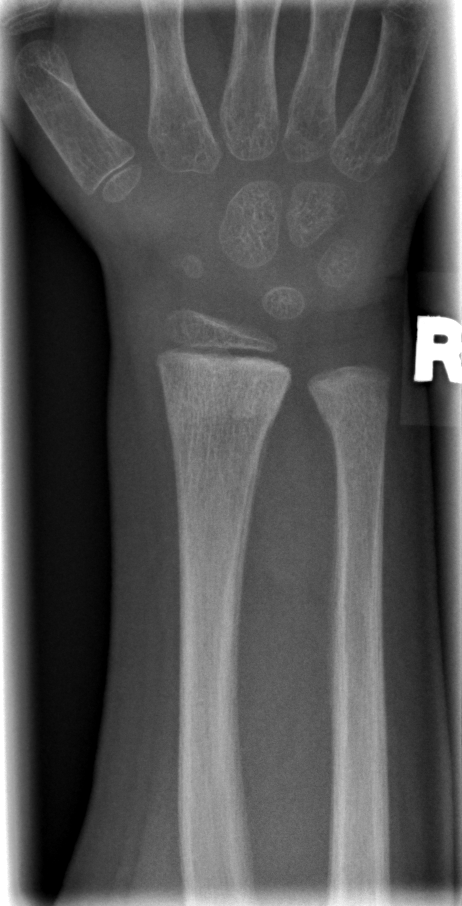
Right wrist plain film; PA view; age 5 y, female; image 66.5 mm wide
Two Fx at bbox(161, 363, 287, 437) bbox(314, 399, 393, 433). Decreased bone density (osteopenia). Periosteal thickening: bbox(249, 412, 276, 528). AO/OTA classification: 23r-E/2.1; 23u-M/2.1.